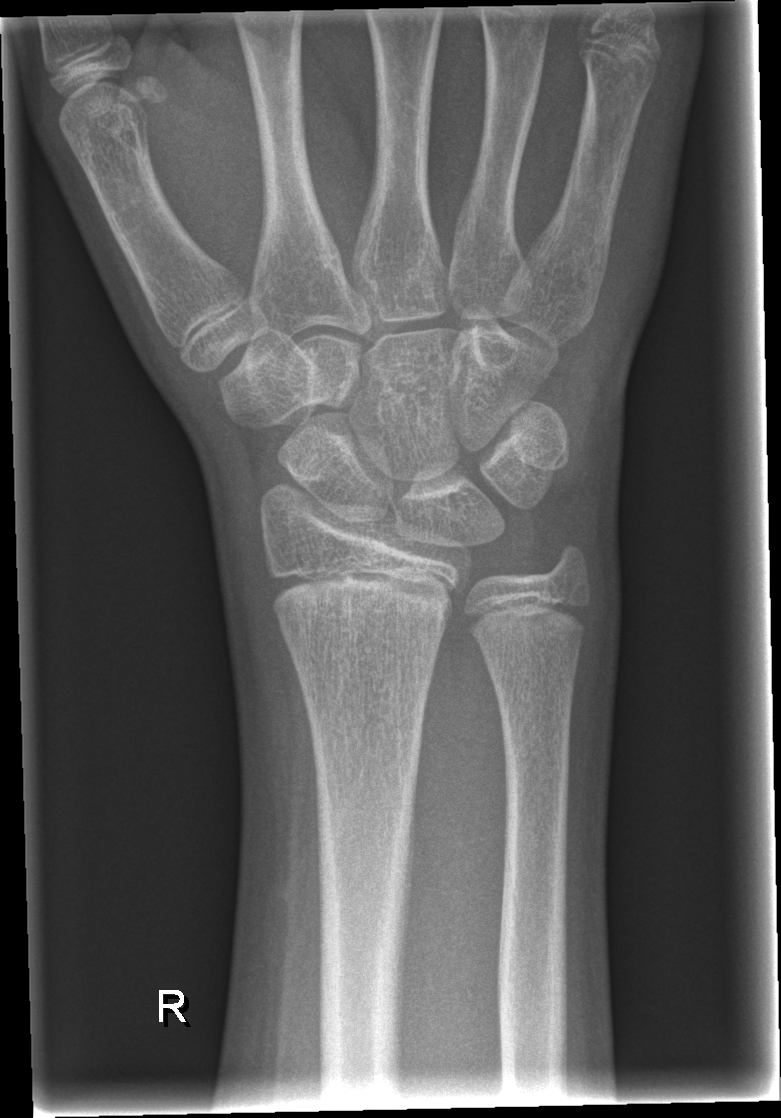
R wrist X-ray, PA projection, 13.3y F, detector: Siemens:
fracture: none labeled